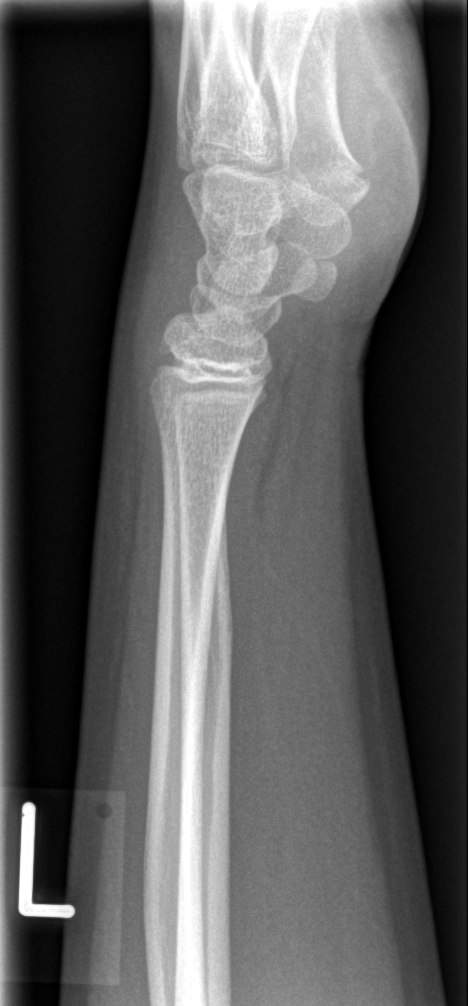

Lateral; left pediatric wrist radiograph; index exam.
• No fracture bounding box.